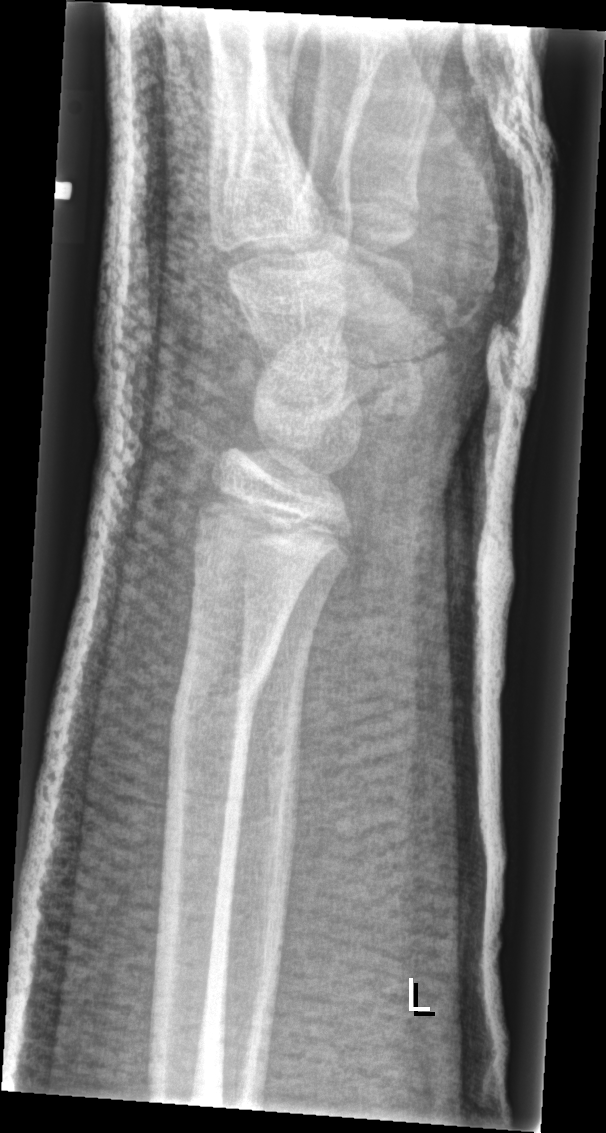
Lat view | L wrist plain film | pediatric patient (boy, age 11.8) | follow-up | imaged through cast | 606 x 1133 px
* Fracture classified AO/OTA 23r-M/2.1.
* Fracture identified at bbox(163, 642, 280, 738).